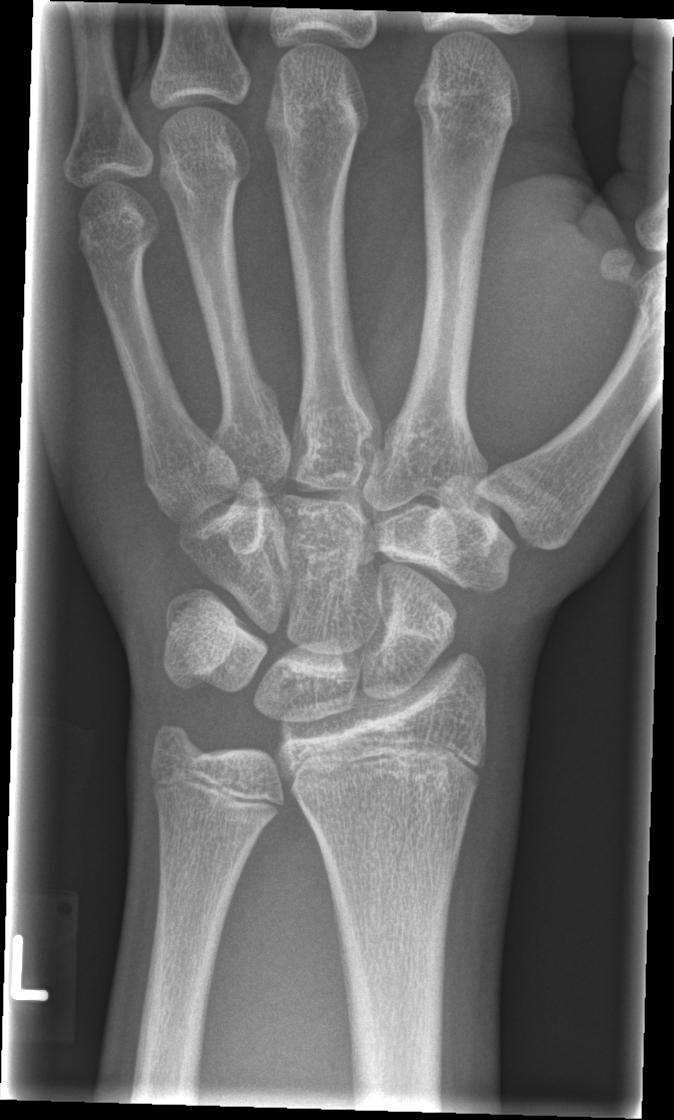 Lt plain radiograph of the wrist · PA/AP view · age 16.8 y, boy
Boxes as x1,y1,x2,y2 (top-left / bottom-right, pixel units).
Pronator sign — 11,937,50,1002.
No fracture labeled.